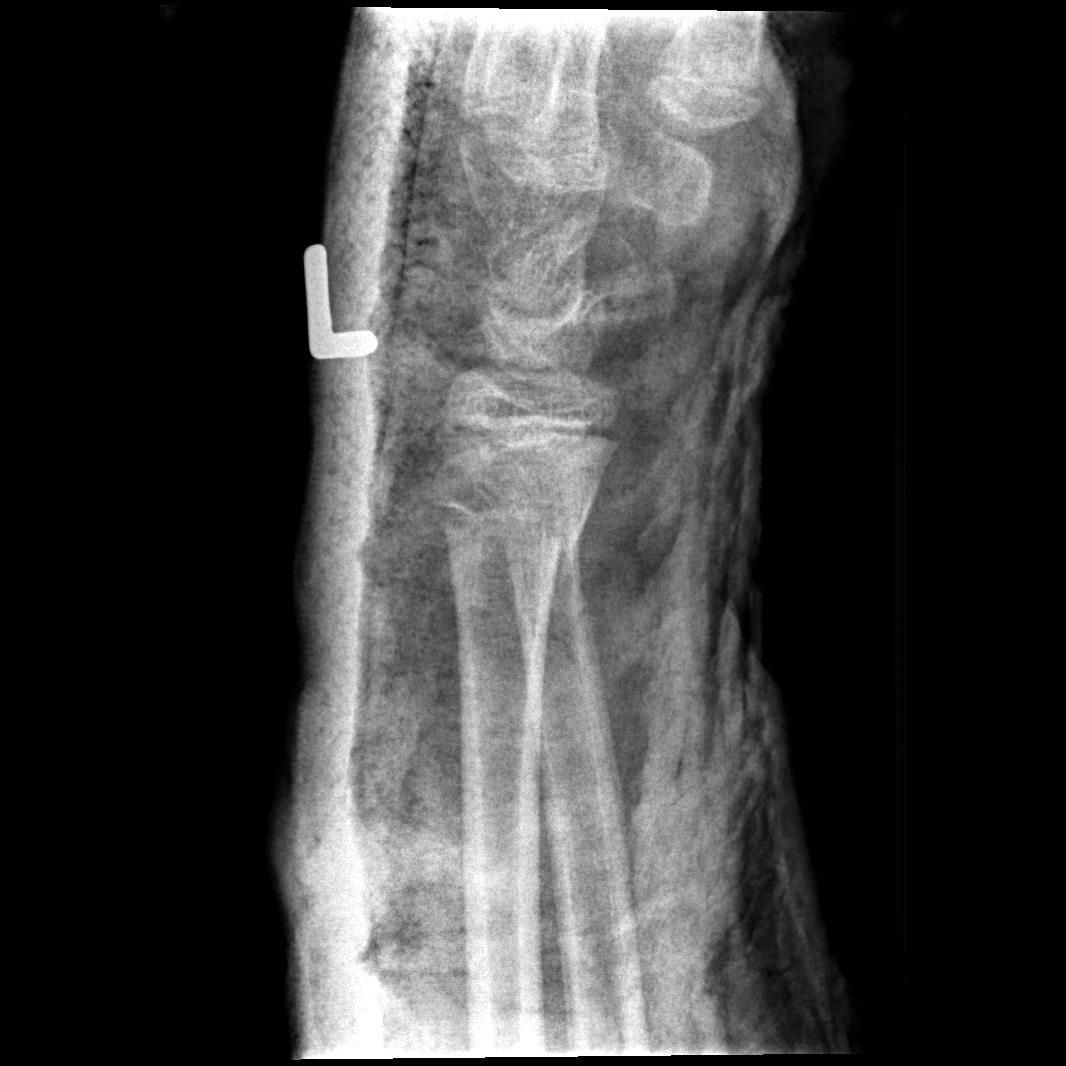
Lateral projection; left wrist radiograph; boy, 13.8 yo; follow-up:
One bone fracture at 431,485,596,591.